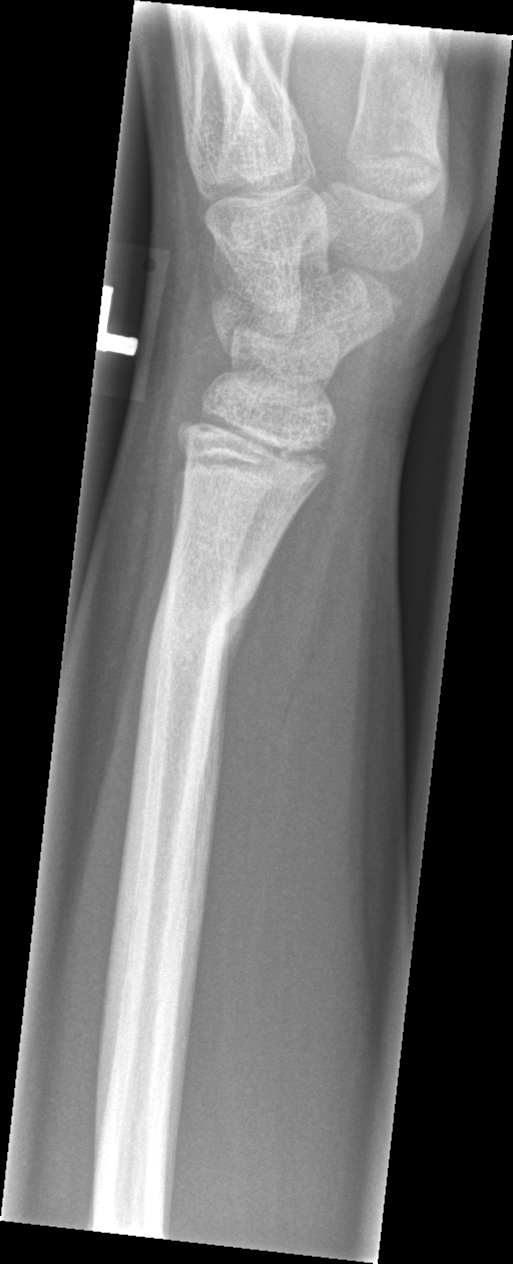 Lat projection; left wrist X-ray; pediatric patient (male, age 11.9):
Findings: Fracture classified AO/OTA 23r-M/2.1. Fx — 138,562,268,677.